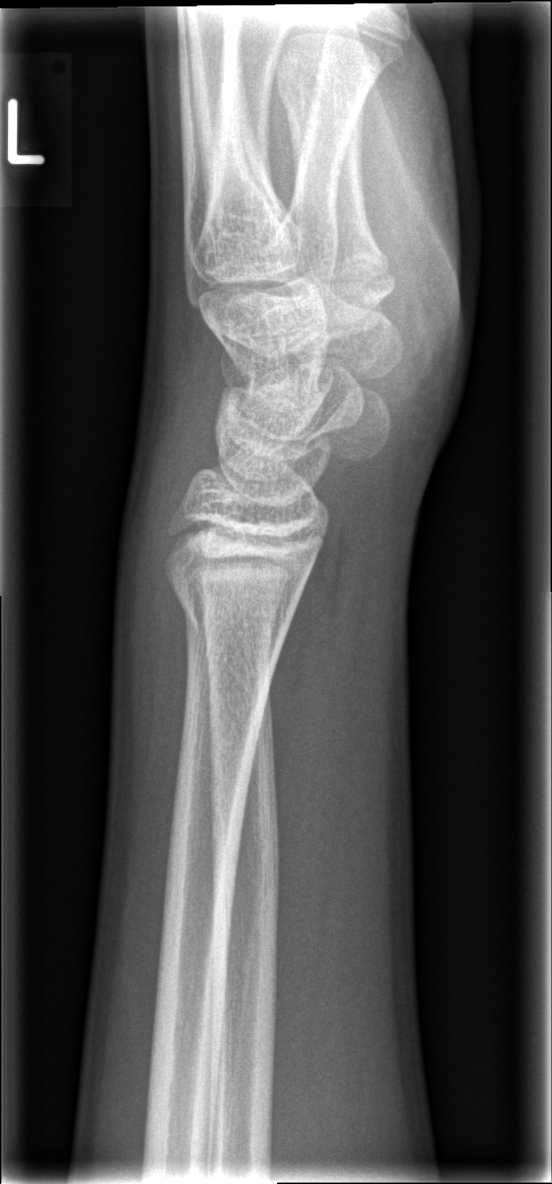

Lat view, L wrist X-ray, presentation radiograph:
Q: Fracture present?
A: Bone fracture identified at 167,572,303,651